PA; L wrist plain film; detector: Siemens

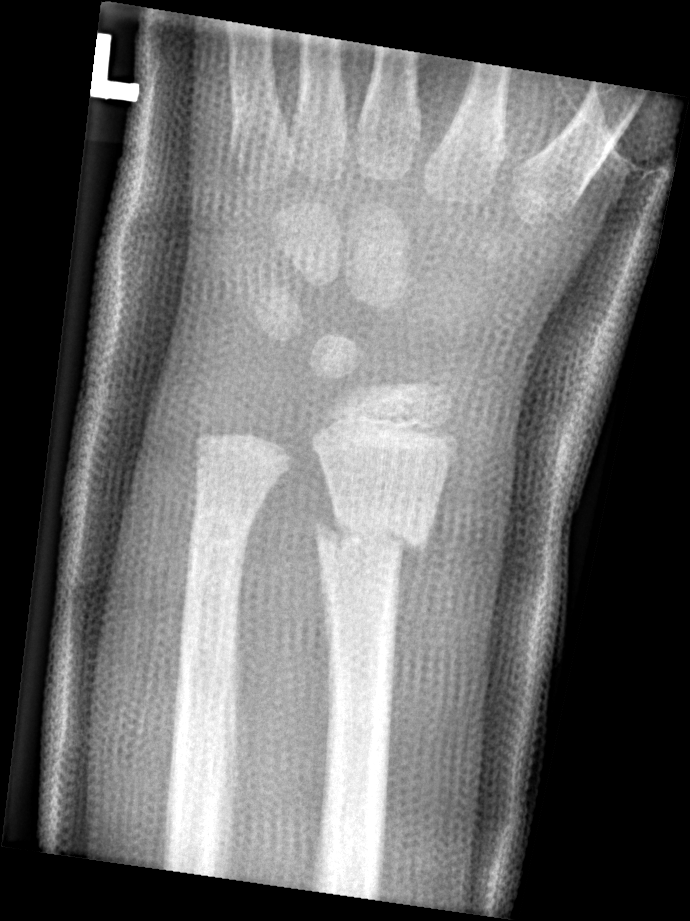

Fracture classified AO/OTA 23-M/3.1.
Bone fracture identified at 309 500 439 573.